Frontal projection | Rt wrist X-ray:
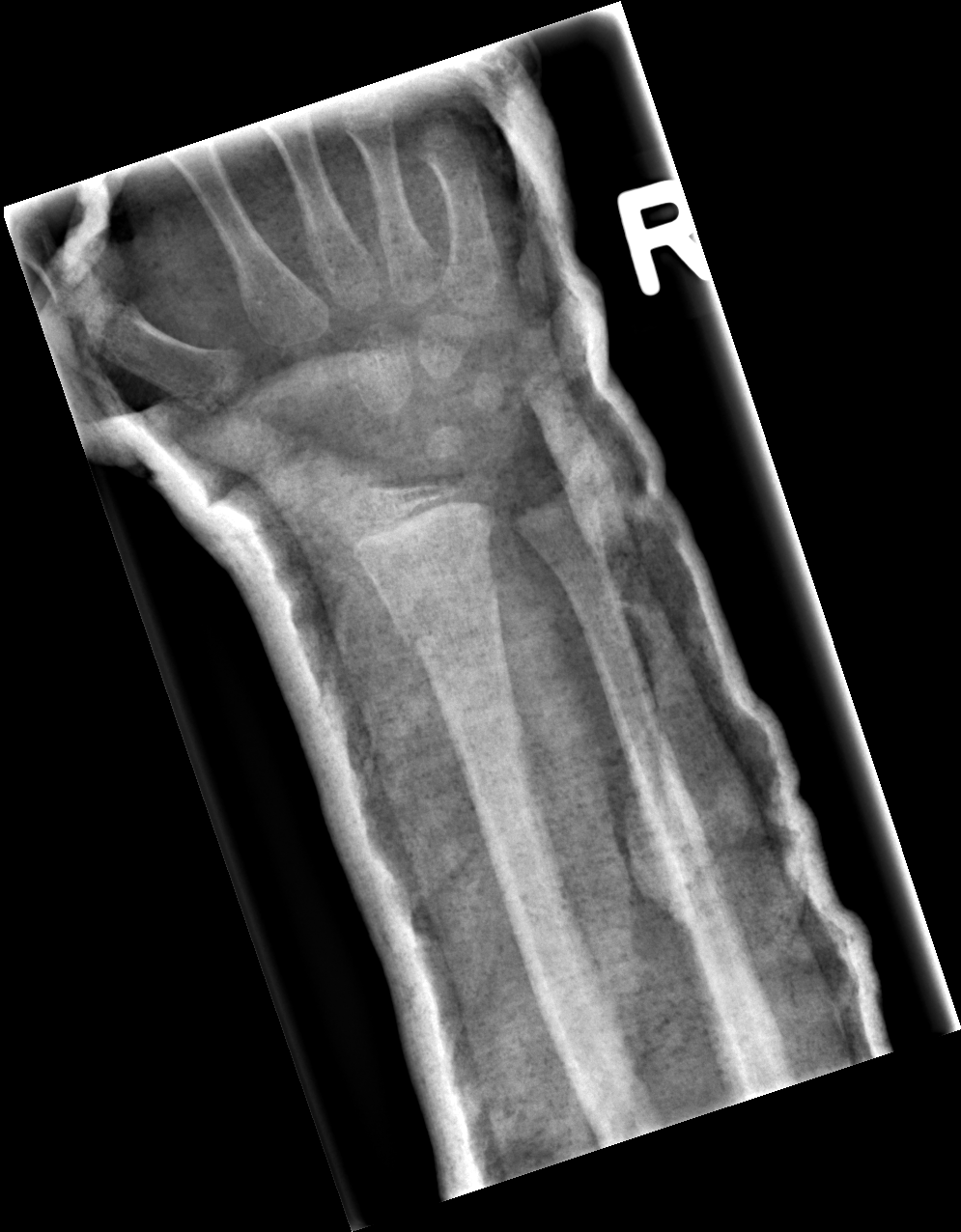
Findings: (coordinates are [x1, y1, x2, y2] in image pixels) Fracture identified at [x1=399, y1=574, x2=505, y2=667].